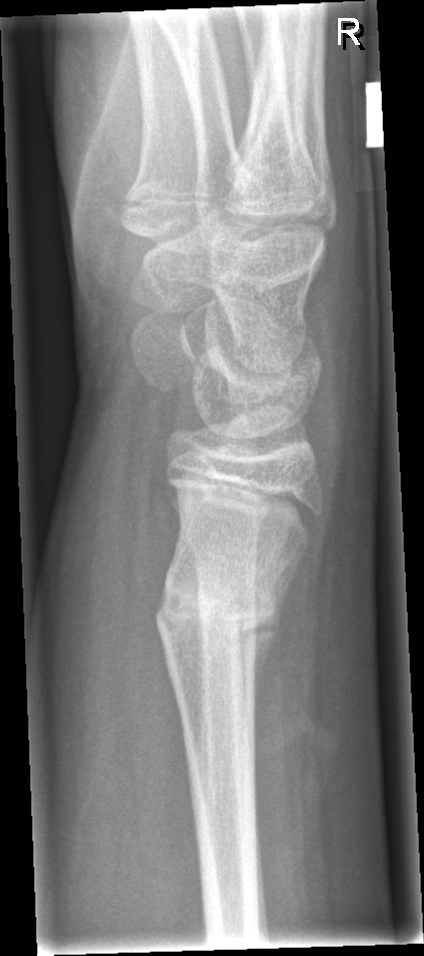

Lateral view · Rt wrist XR · 12.2y F.
Fracture classified AO/OTA 23r-M/3.1; 23u-M/2.1. Decreased bone density (osteopenia). One periosteal thickening at [x1=239, y1=546, x2=304, y2=740]. Fx: [x1=150, y1=577, x2=287, y2=663].